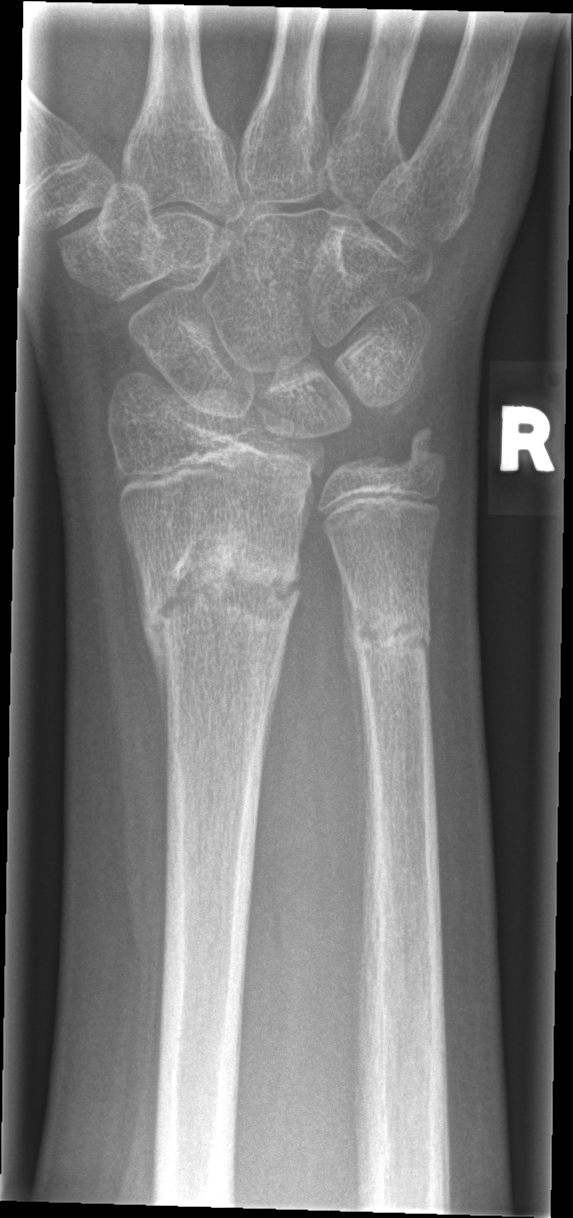

PA projection; right wrist plain film; detector: Siemens —
FINDINGS — Bone fractures — (left=133, top=506, right=307, bottom=670) (left=345, top=593, right=438, bottom=679) (left=392, top=421, right=454, bottom=482). AO/OTA classification: 23-M/3.1; 23u-E/7. Two periosteal reaction at (left=341, top=563, right=373, bottom=932) (left=123, top=528, right=171, bottom=770).